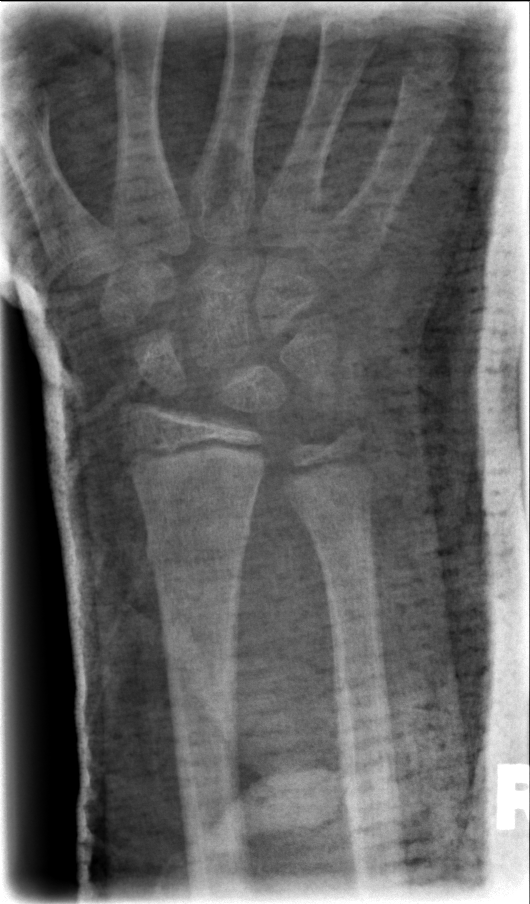 AP projection, Rt wrist XR, Siemens
Fx = 1 @ [x1=138, y1=511, x2=254, y2=578]